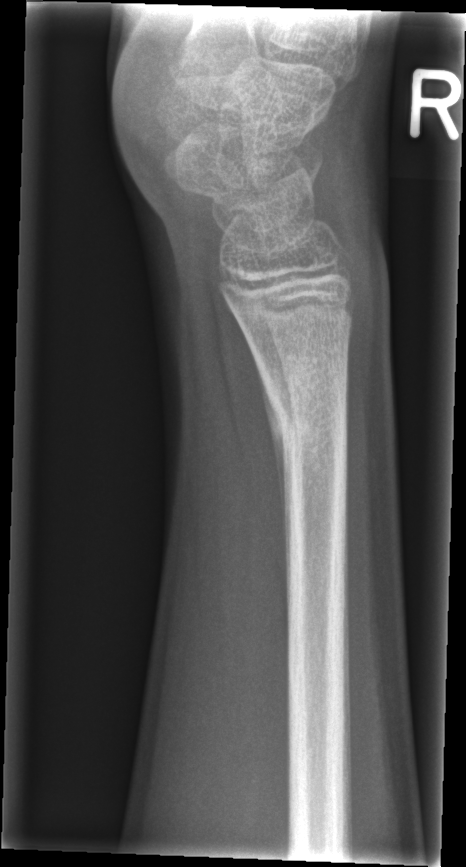
Lateral view; Rt wrist radiograph; male, 12 yo; follow-up; 67.1 mm image width.
osteopenia: present
fracture: 1 @ (268, 381, 353, 463)
periostealreaction: (248, 342, 289, 555)